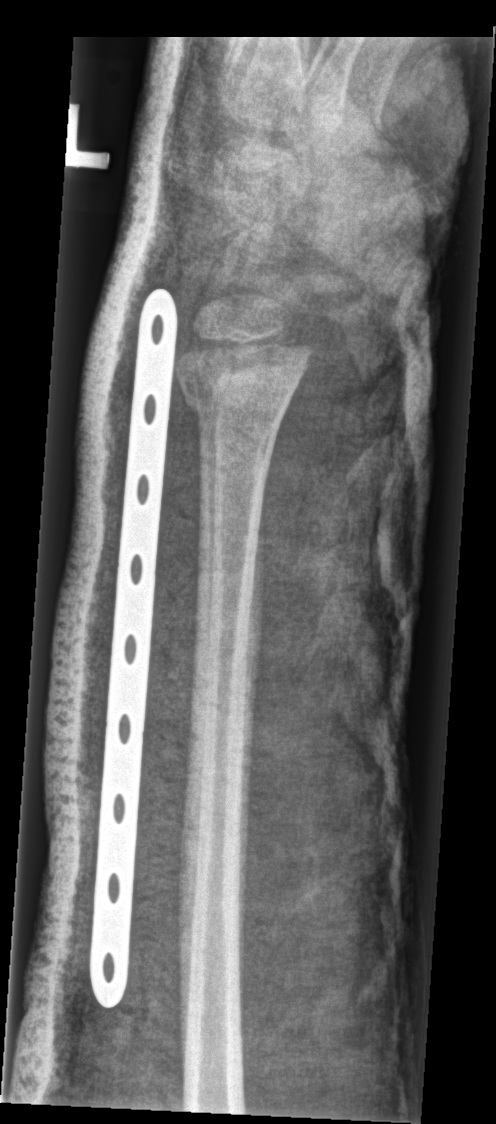 Lt wrist plain film · lateral view · subsequent exam · Siemens:
FINDINGS: Bone fracture — [x1=175, y1=324, x2=314, y2=432]. Fracture classified AO/OTA 23-M/3.1. Hardware: [x1=87, y1=286, x2=179, y2=1012].